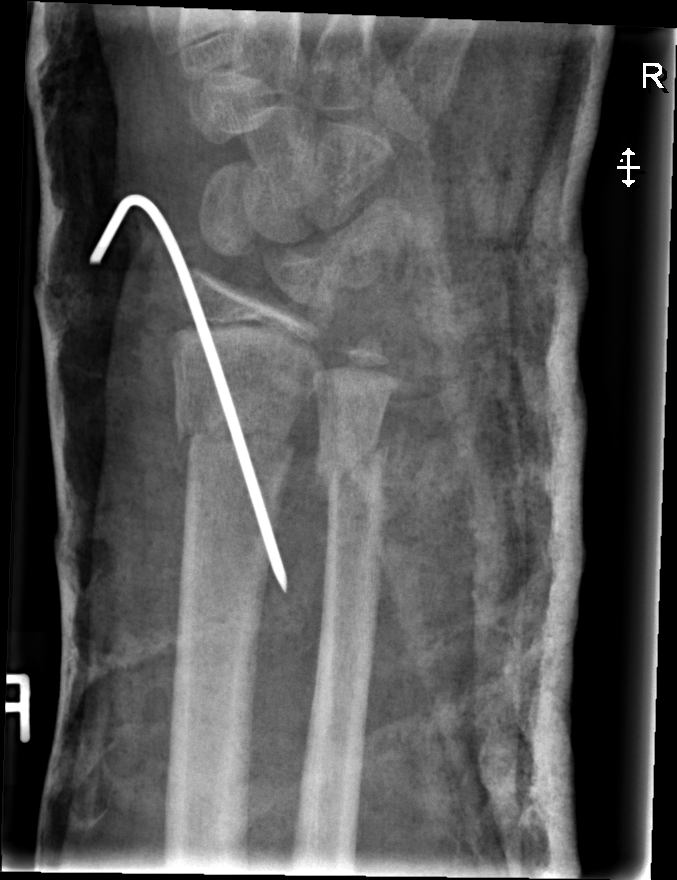

Posteroanterior, Rt wrist radiograph, 8.3-year-old girl, cast in situ, image 97.5 mm wide, image size 677x880.
Metal = 1 @ (90, 194, 288, 594)
Fx = (172, 415, 298, 473) (310, 440, 392, 494)
AO code = 23-M/3.1